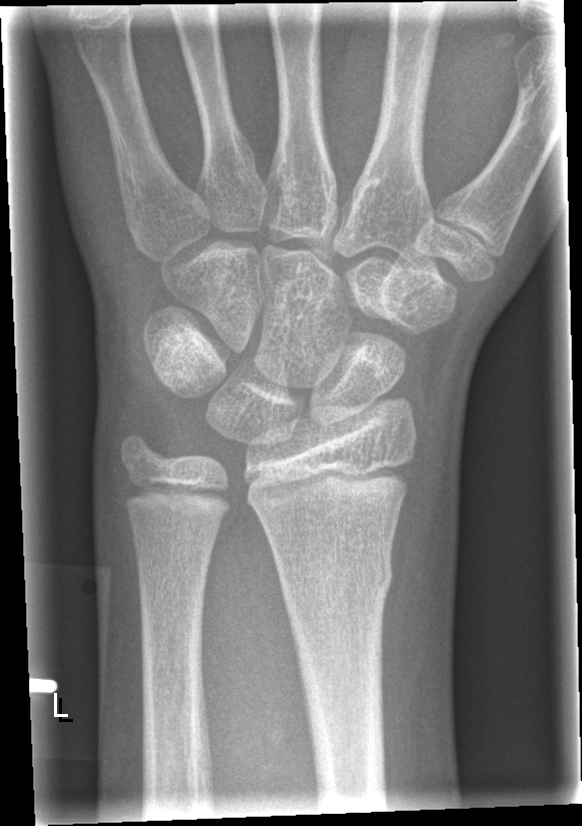 Posteroanterior view | left wrist XR | pediatric patient (girl, age 10.6) | initial study:
Coordinates are [x1, y1, x2, y2] in image pixels.
AO/OTA classification: 23r-M/2.1.
Fracture: 275,549,394,605.